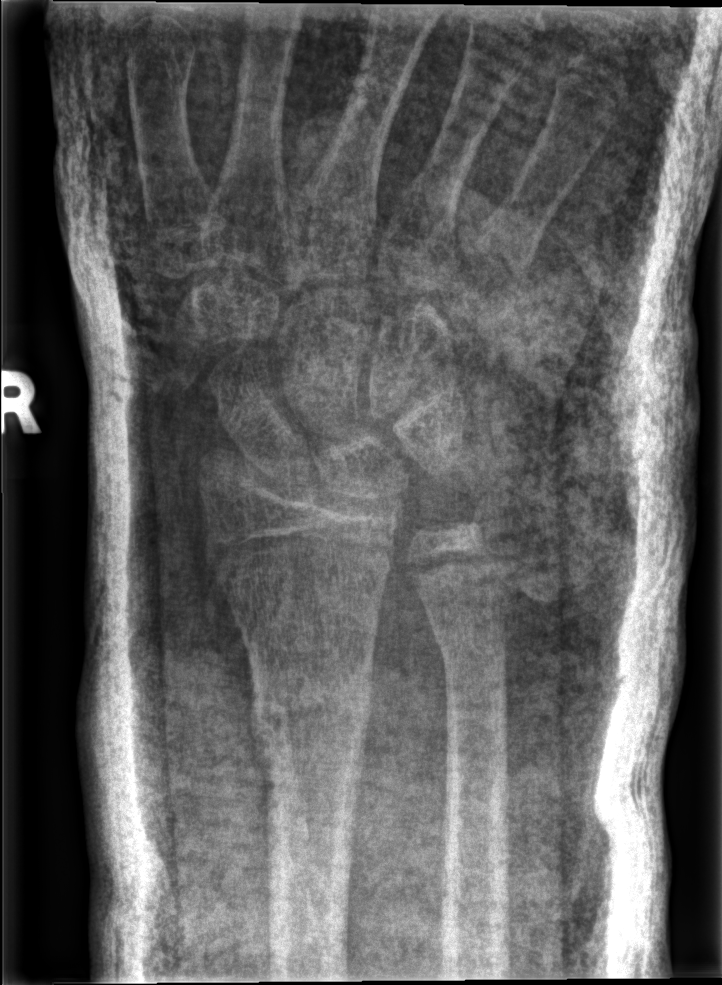
Posteroanterior projection | R wrist radiograph | in cast | Siemens —
* Fx: (left=245, top=666, right=378, bottom=763) (left=428, top=614, right=513, bottom=665).
* AO code 23r-M/3.1; 23u-M/2.1.